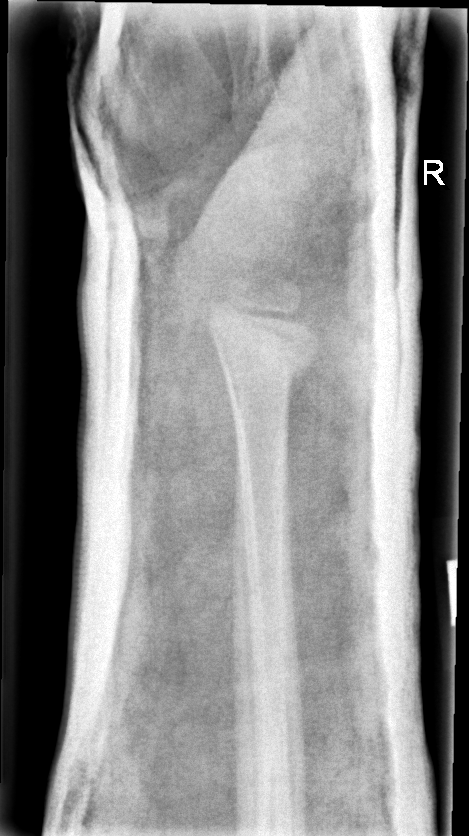
Rt wrist XR · lateral projection · 5y F.
Fracture classified AO/OTA 23r-E/2.1; 23u-M/2.1.
One fracture at (left=203, top=298, right=323, bottom=394).